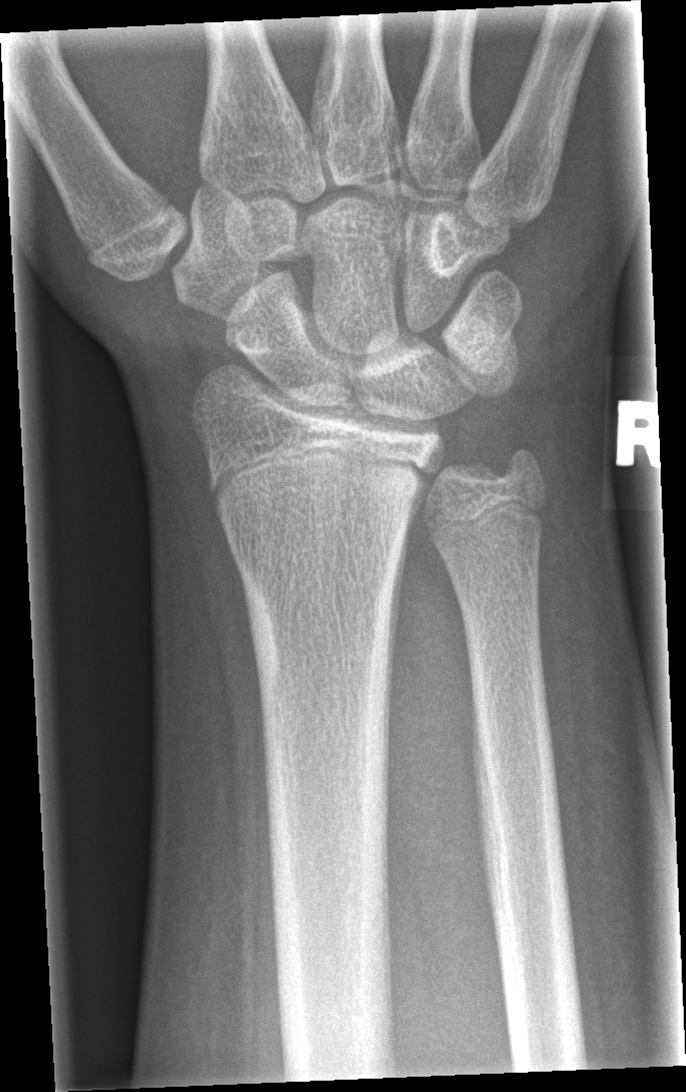
PA/AP projection, right wrist X-ray, diagnosis uncertain, Siemens.
No Fx annotated.